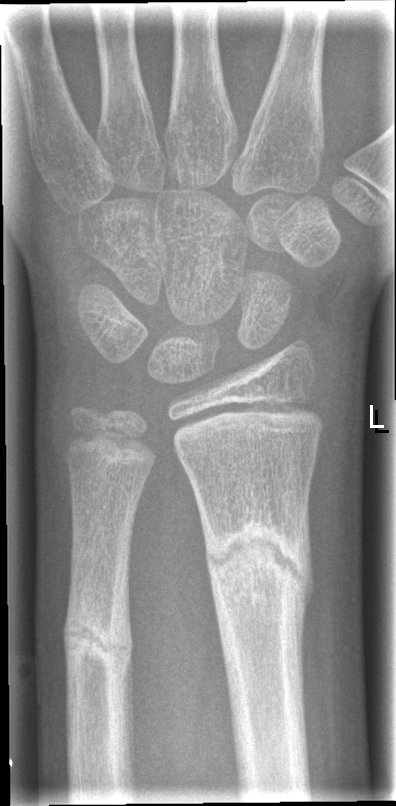
Frontal view | Lt wrist XR | male, 11.9 yo | image 57.0 mm wide
- Fracture identified at 198 515 318 622 | 61 594 136 695.
- Osteopenic.